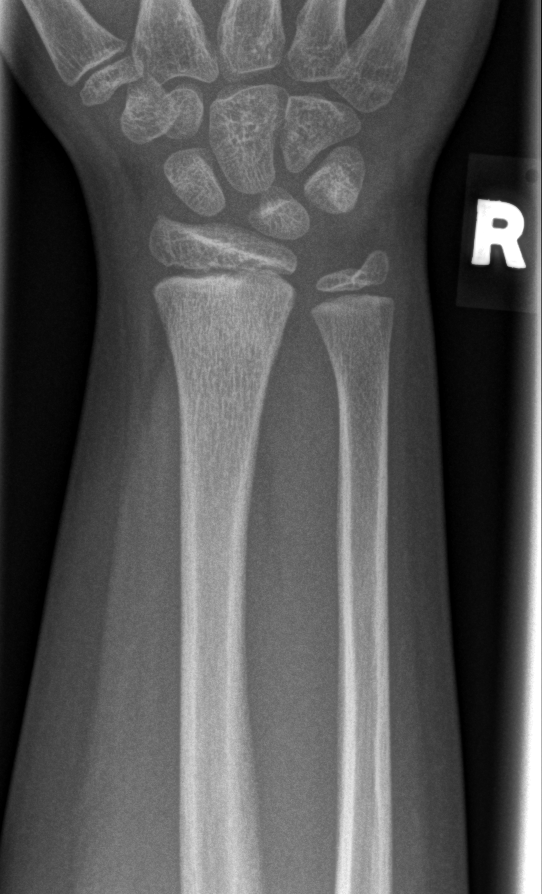 Frontal view · Rt pediatric wrist radiograph · age 9.3 y, girl · initial study · Siemens
(pixel coordinates, top-left origin, xyxy)
Q: AO code?
A: Fracture classified AO/OTA 23r-M/2.1
Q: Locate any fractures.
A: Bone fracture identified at (161, 306, 285, 367)